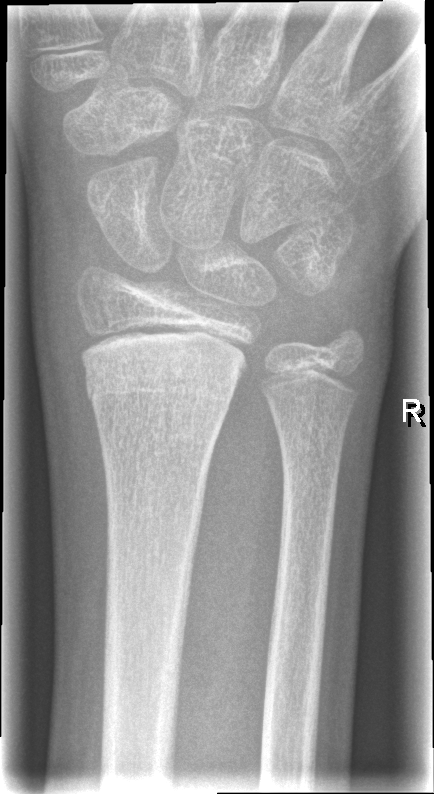

PA view, R wrist radiograph, follow-up study
Findings: (pixel coordinates, top-left origin, xyxy) Two Fx at [x1=69, y1=320, x2=254, y2=417] [x1=319, y1=315, x2=371, y2=373]. AO/OTA classification: 23r-E/2.1; 23u-E/7. Decreased bone density (osteopenia).